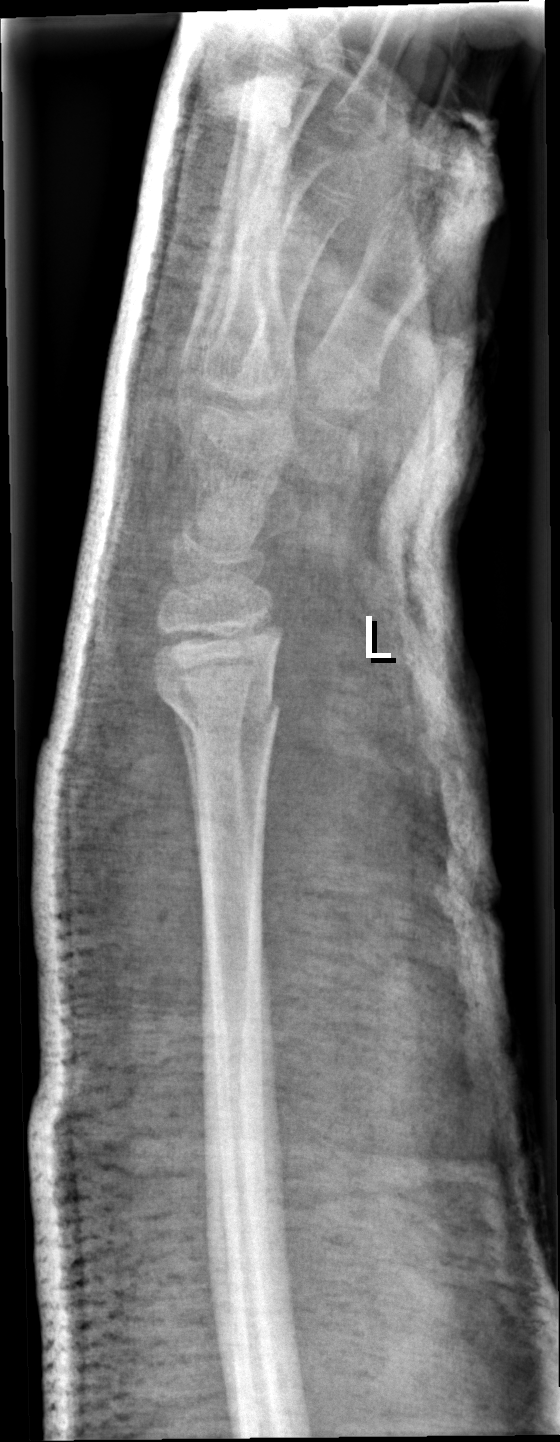 L plain radiograph of the wrist · lat projection · girl, 8.9 yo · follow-up · cast present · 560 x 1442 px.
FINDINGS — Fracture classified AO/OTA 23r-M/3.1; 23u-M/2.1. Bone fracture — 151,677,286,745.